Right wrist plain radiograph of the wrist; AP; presentation radiograph. 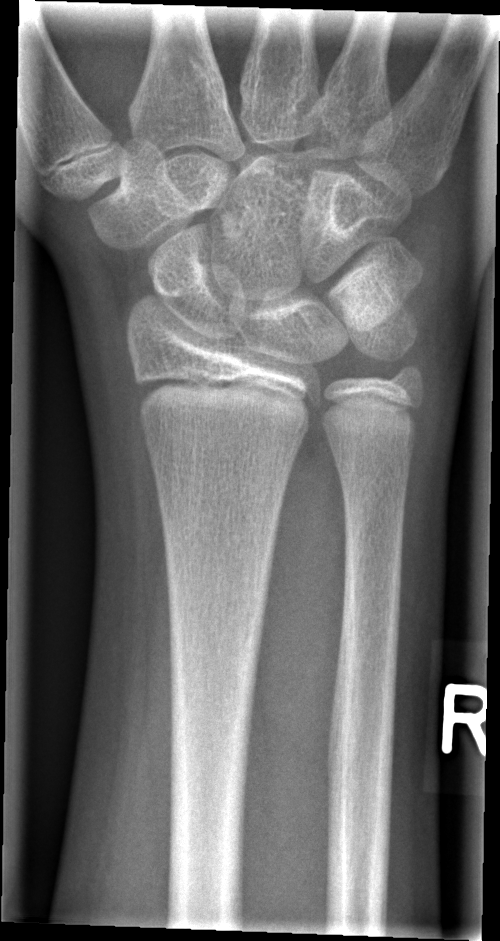
No fracture annotation.